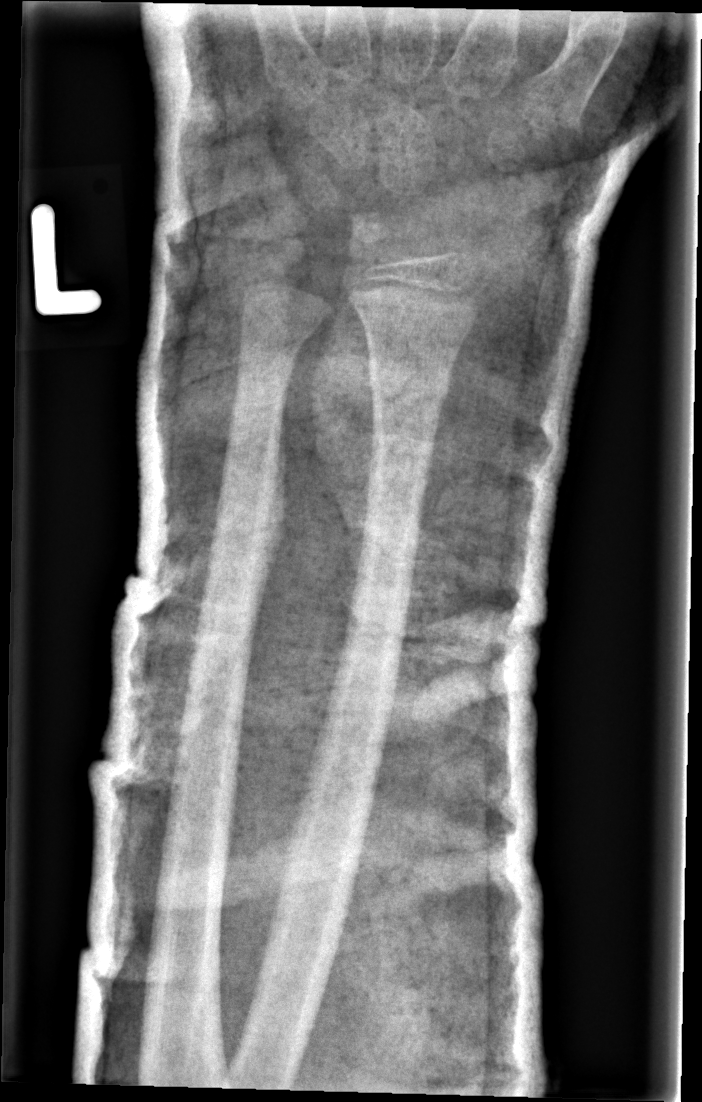

Posteroanterior view | left wrist radiograph | boy, 6.1 yo | follow-up study —
bone fracture: 2 @ bbox(364, 350, 456, 414), bbox(235, 297, 325, 353)
AO/OTA: 23r-M/3.1; 23u-M/2.1